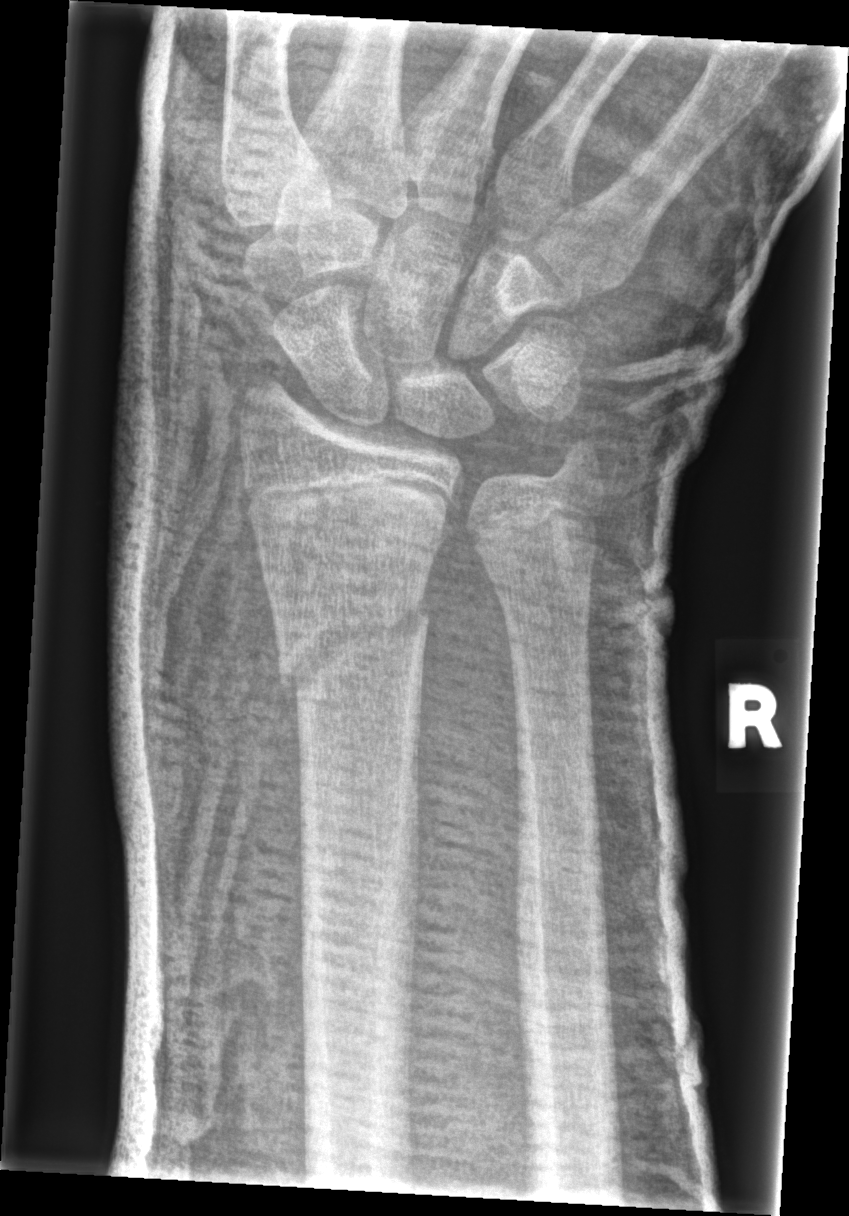 R wrist X-ray, frontal, subsequent exam:
  fracture: 1 @ 270,585,433,707